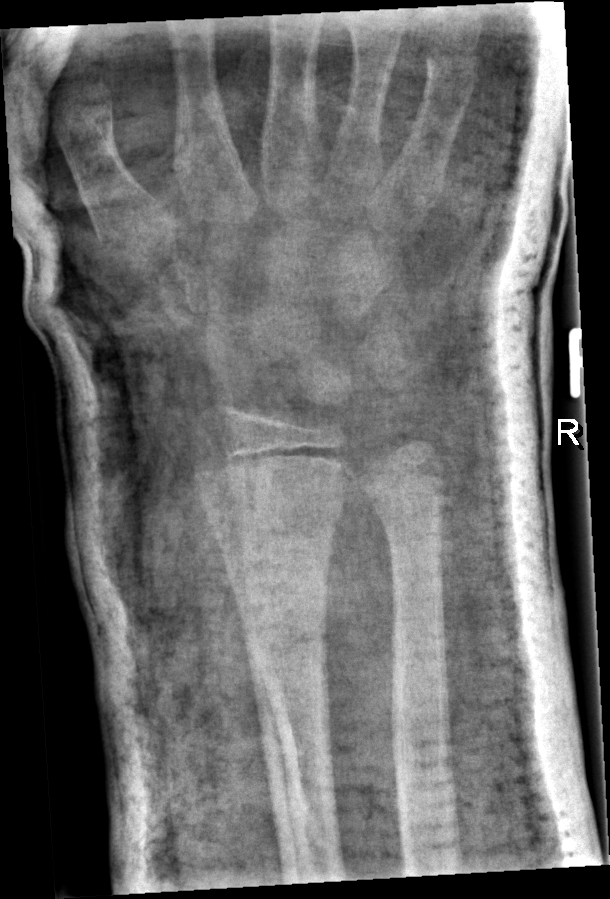 Rt wrist XR; PA view; 8.9-year-old boy; imaged through cast.
Bone fracture = present but not clearly seen in this view
AO/OTA = 23r-M/3.1